R wrist XR, oblique, 1.4-year-old boy, subsequent exam, detector: Siemens, image size 541x722 —
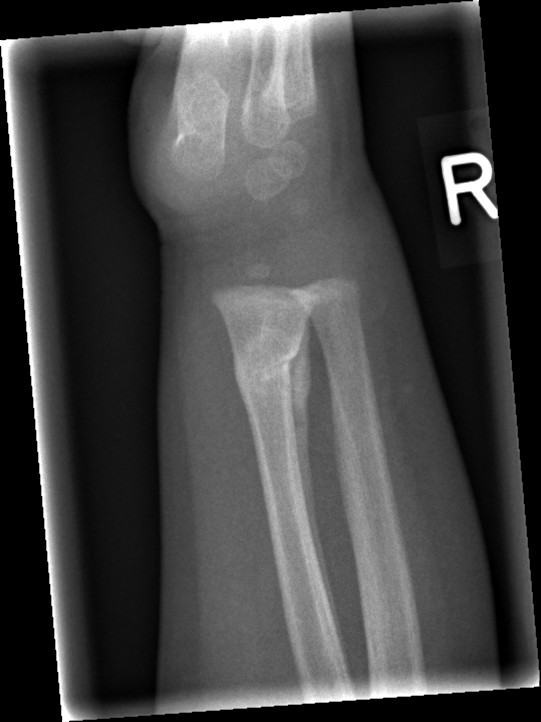

Periosteal new bone = 1 @ 282 326 350 673
Fx = 233 328 303 396
AO code = 23r-M/3.1